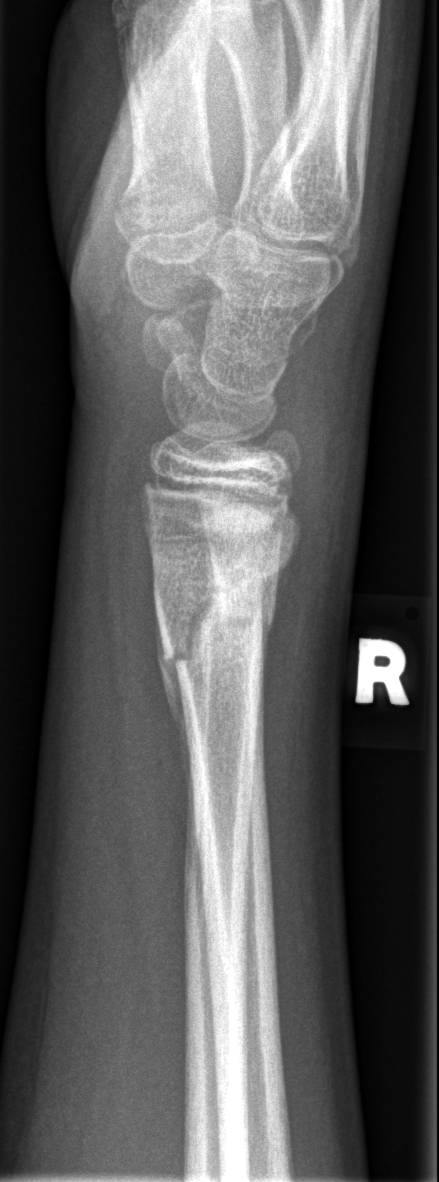
Lat projection, right wrist plain radiograph of the wrist:
  periostealreaction: 1 @ [x1=154, y1=612, x2=195, y2=809]
  fracture: [x1=149, y1=549, x2=282, y2=683]